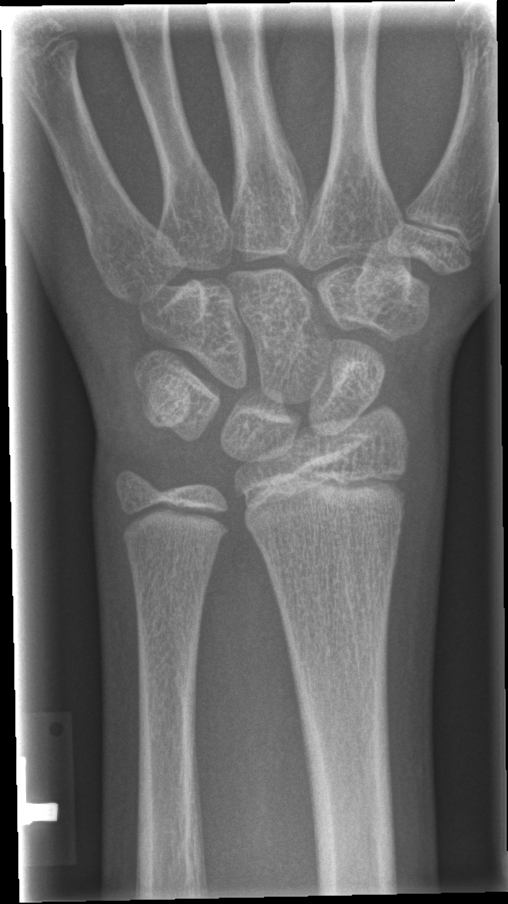
Lt plain radiograph of the wrist | PA.
No fracture bounding box.